Rt wrist radiograph · posteroanterior.
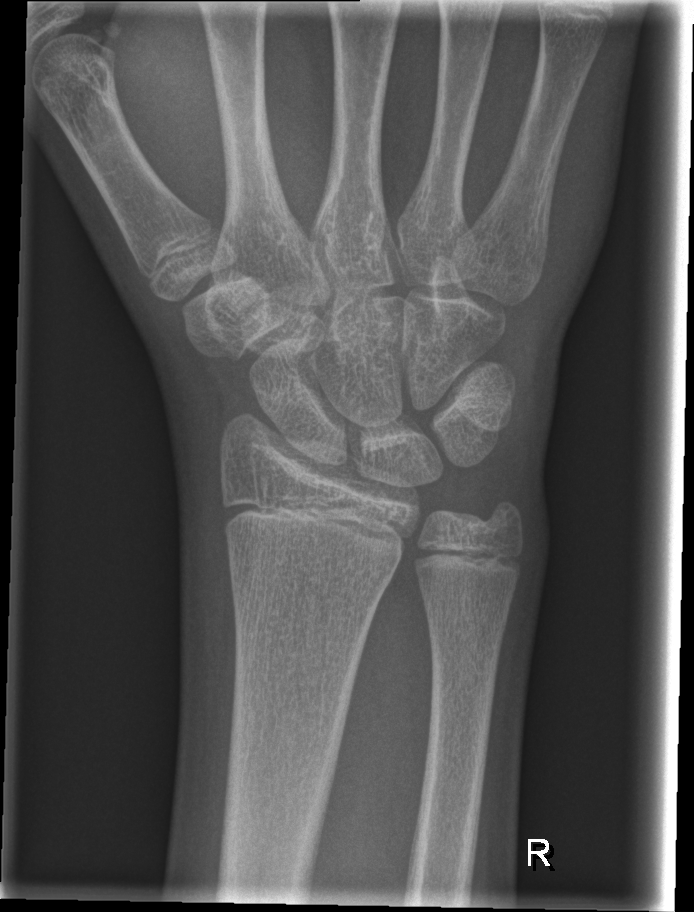 fracture = none labeled